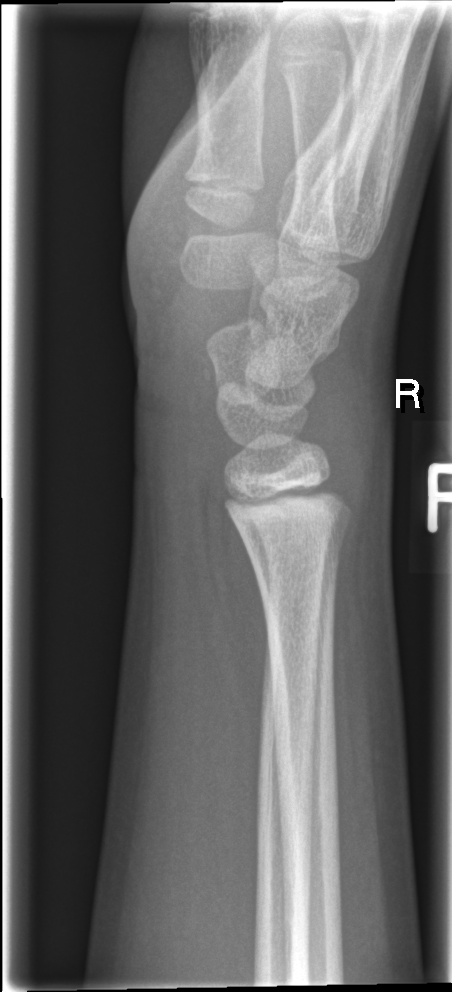

R plain radiograph of the wrist | lat view | pediatric patient (male, age 11.1) | image 65.1 mm wide | 452x992:
{"fracture": "none labeled"}